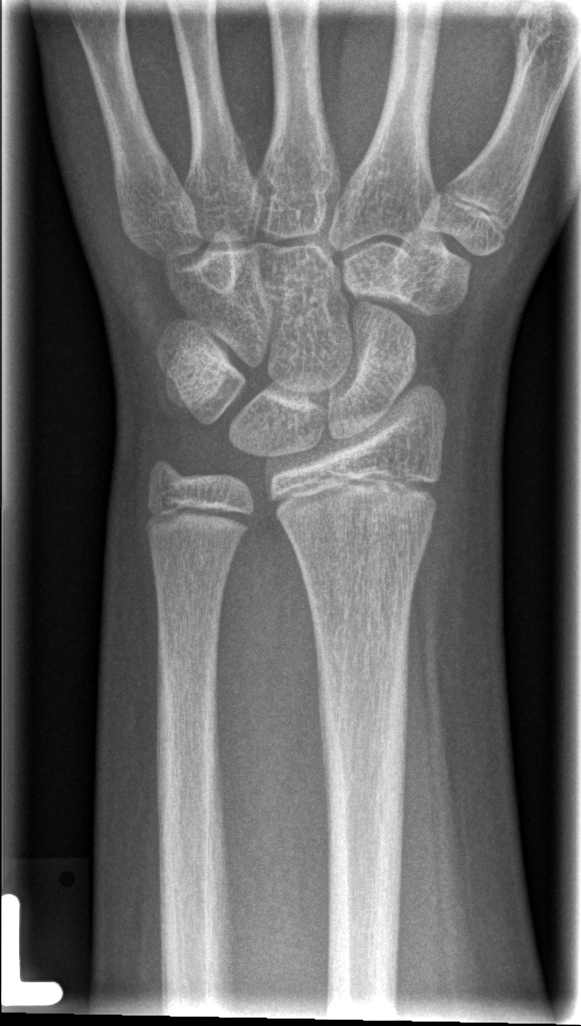

Left pediatric wrist radiograph, PA projection.
Fracture = none labeled